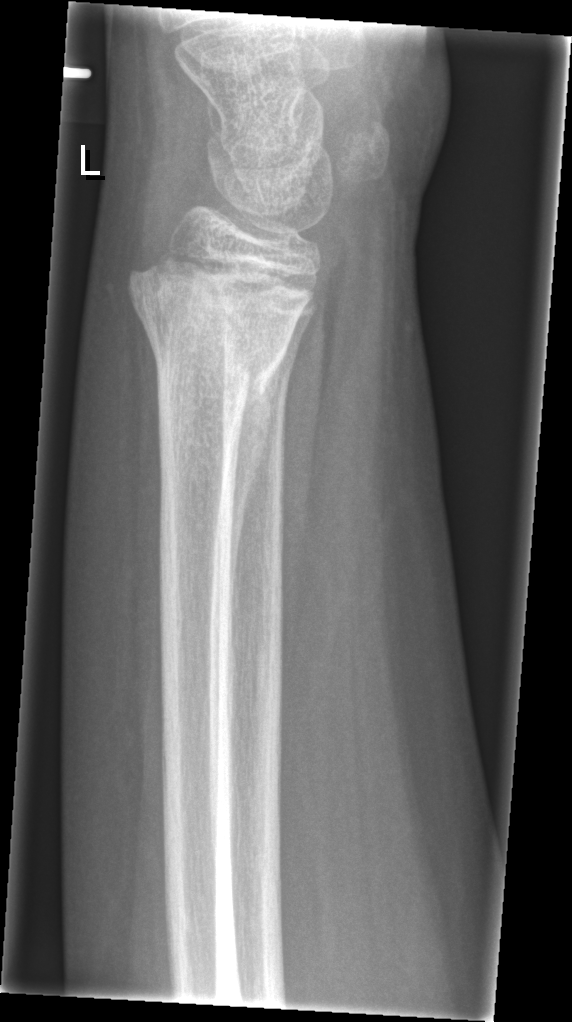 Left wrist plain film | lateral view | follow-up study —
# bounding boxes in image-pixel xyxy
osteopenia: present
fracture: 1 @ 124 258 313 430
periostealreaction: 229 345 289 647